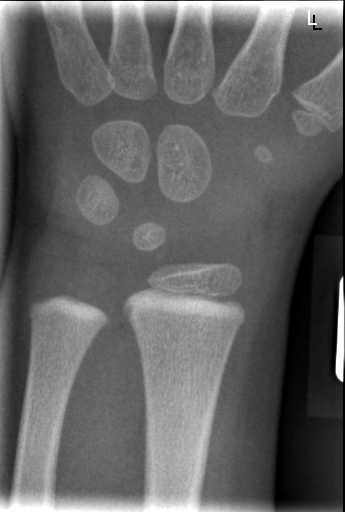
AP; Lt wrist X-ray; age 4.2 y, female —
Q: Is there a fracture?
A: Fx: none